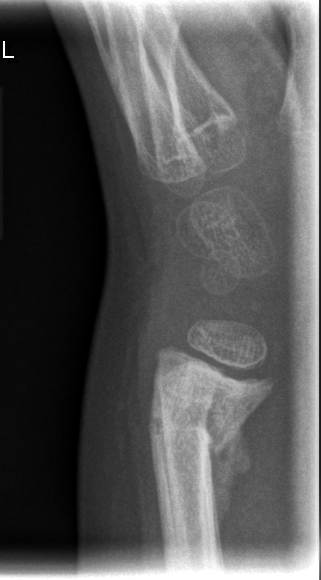
Lt wrist plain film, lat projection, boy, 6.6 yo, acquired on Siemens —
- Fx — bbox(141, 400, 242, 475).
- Reduced bone mineral density.
- AO/OTA classification: 23r-M/3.1.
- Periosteal new bone: bbox(201, 427, 249, 547).